Lat view; Rt plain radiograph of the wrist 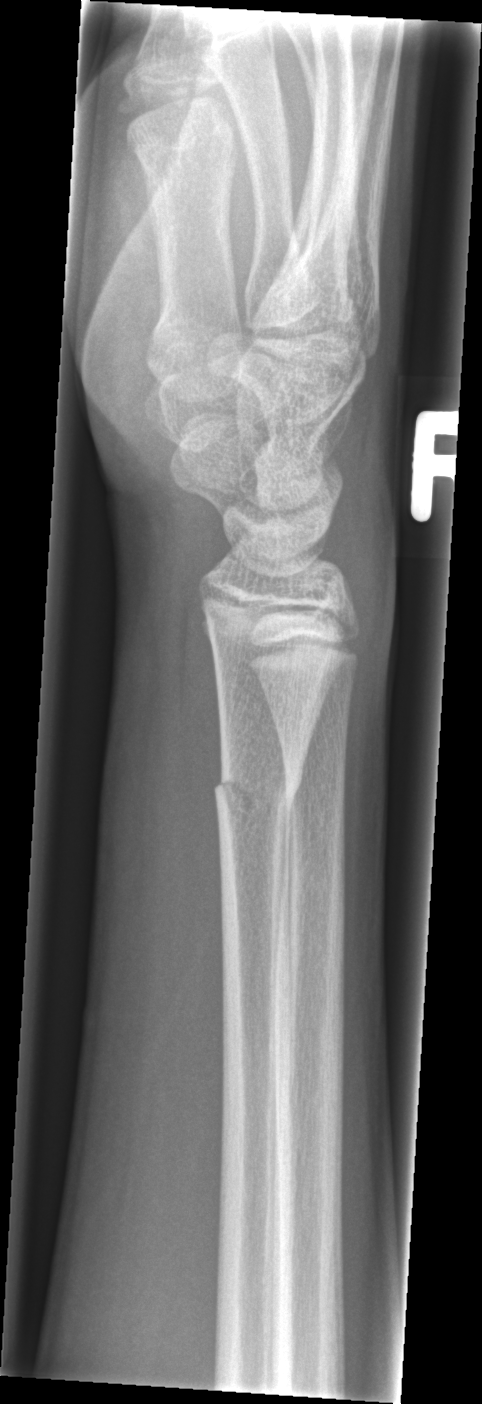 (bounding boxes in image-pixel xyxy)
Q: Locate any fractures.
A: Fracture identified at (211, 765, 307, 831)